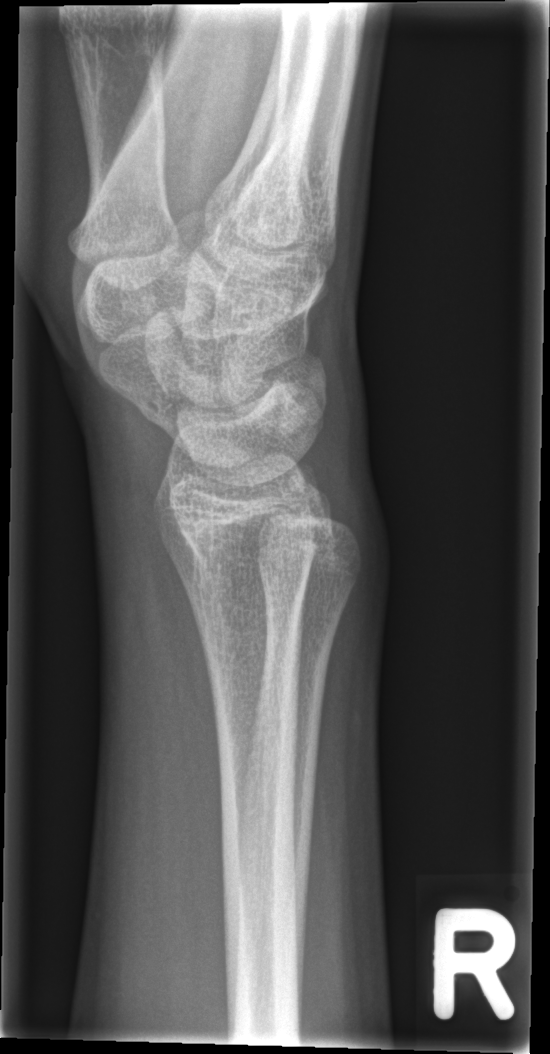 Lateral projection; R plain radiograph of the wrist; pediatric patient (female, age 15.4):
{"fracture": "none labeled"}